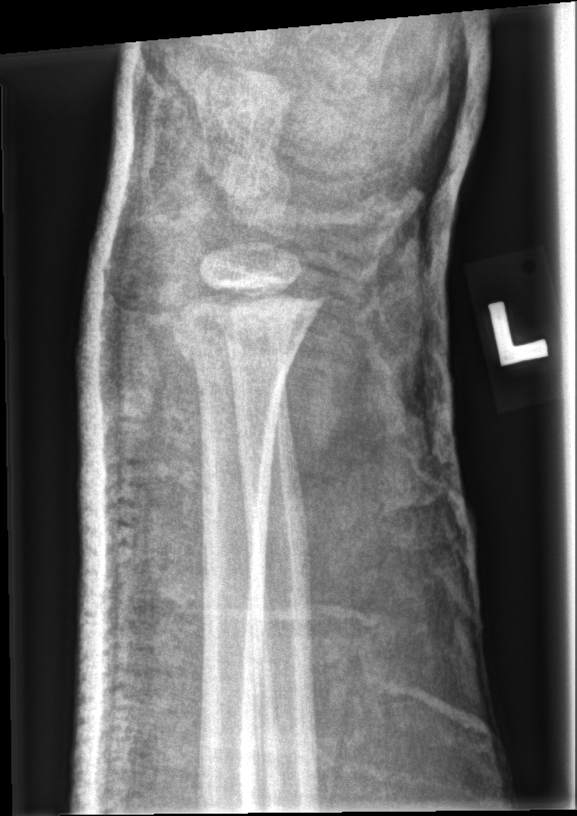

Left wrist XR | lat | pediatric patient (boy, age 9.8).
bone fracture = [170, 304, 298, 369]
AO code = 23r-M/3.1